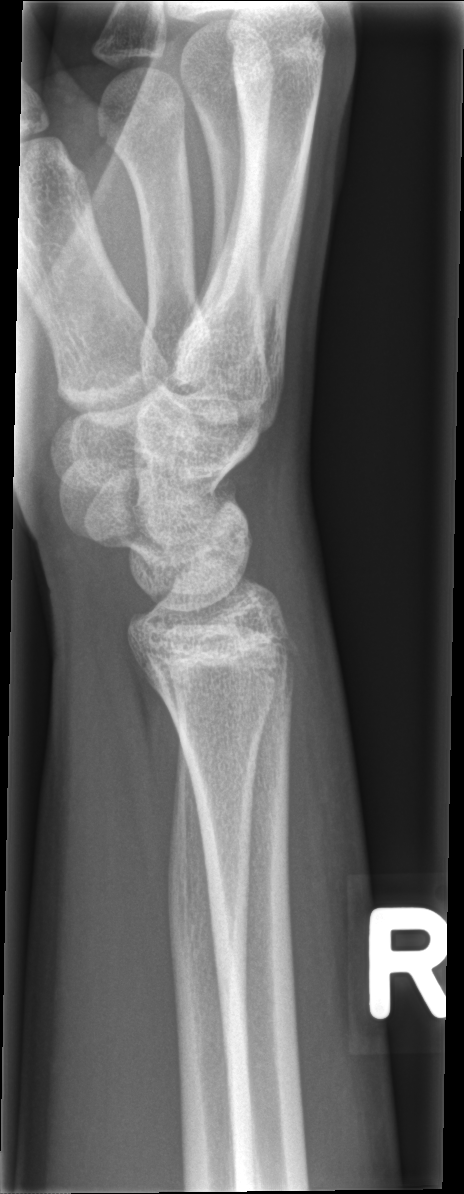 Lateral view, right wrist XR, 15.7y F, image 66.8 mm wide —
Fx: none labeled